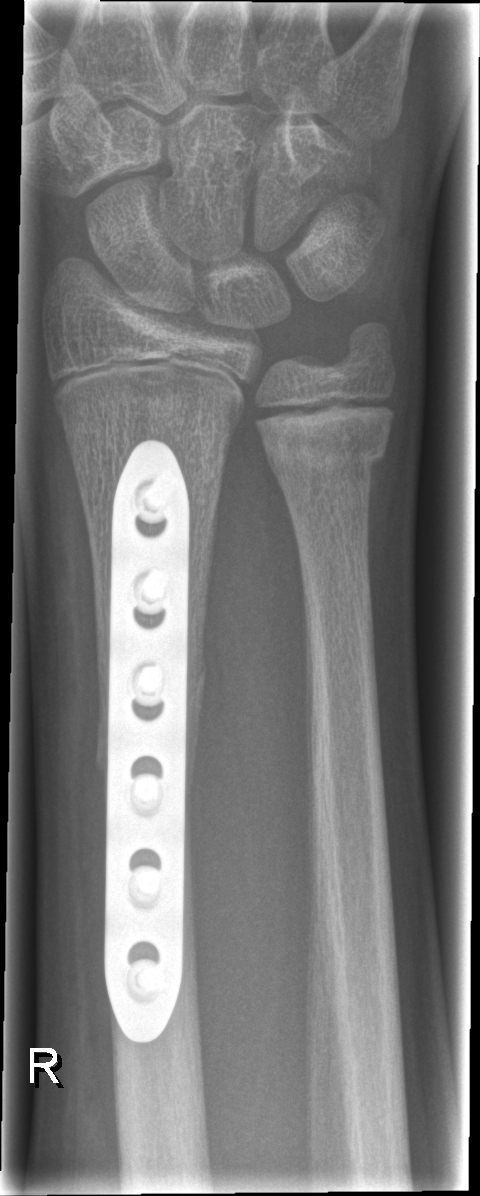 Right wrist radiograph, PA, Siemens:
Boxes as x1,y1,x2,y2 (top-left / bottom-right, pixel units). Fracture — (260, 426, 392, 491). Metal — (102, 434, 191, 1044).